Right wrist pediatric wrist radiograph · lat · 419 x 858 px —
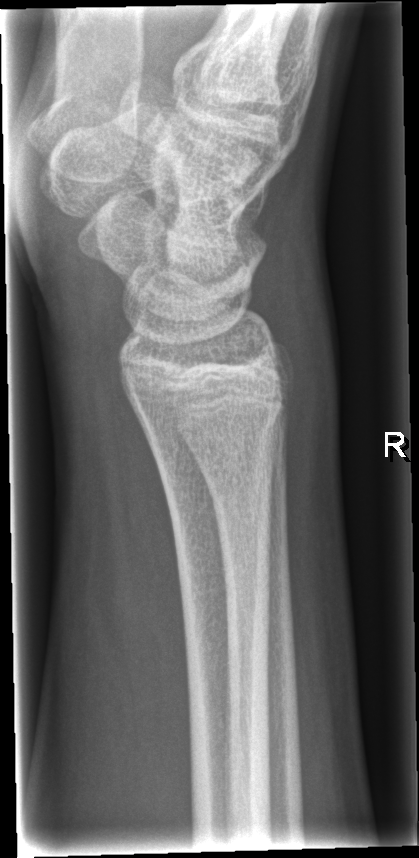 Bone fracture: 139,396,296,469
AO classification: 23r-M/2.1